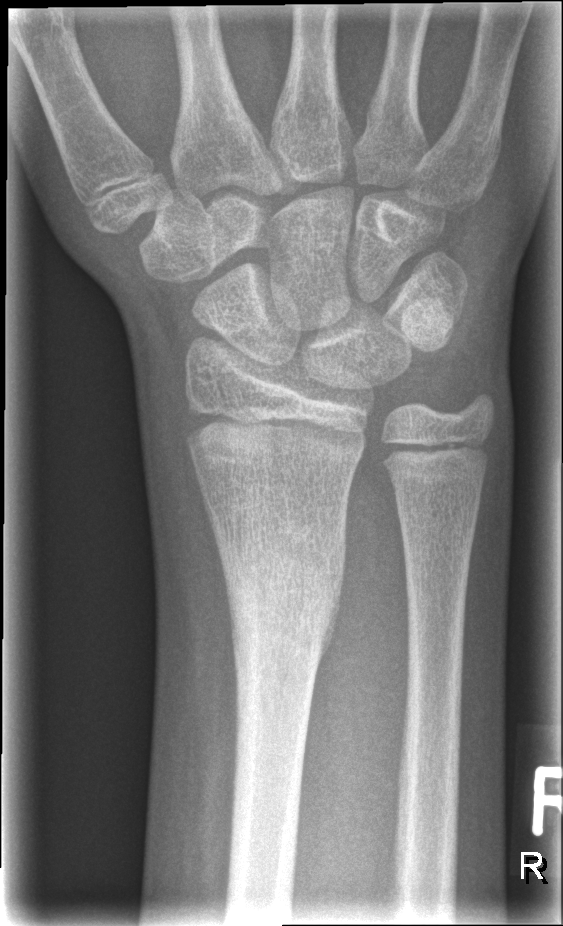 Posteroanterior projection | Rt wrist X-ray | 11.5y F | subsequent exam:
- Bounding boxes in image-pixel xyxy.
- Fx identified at 215,509,348,676
  381,426,493,490.